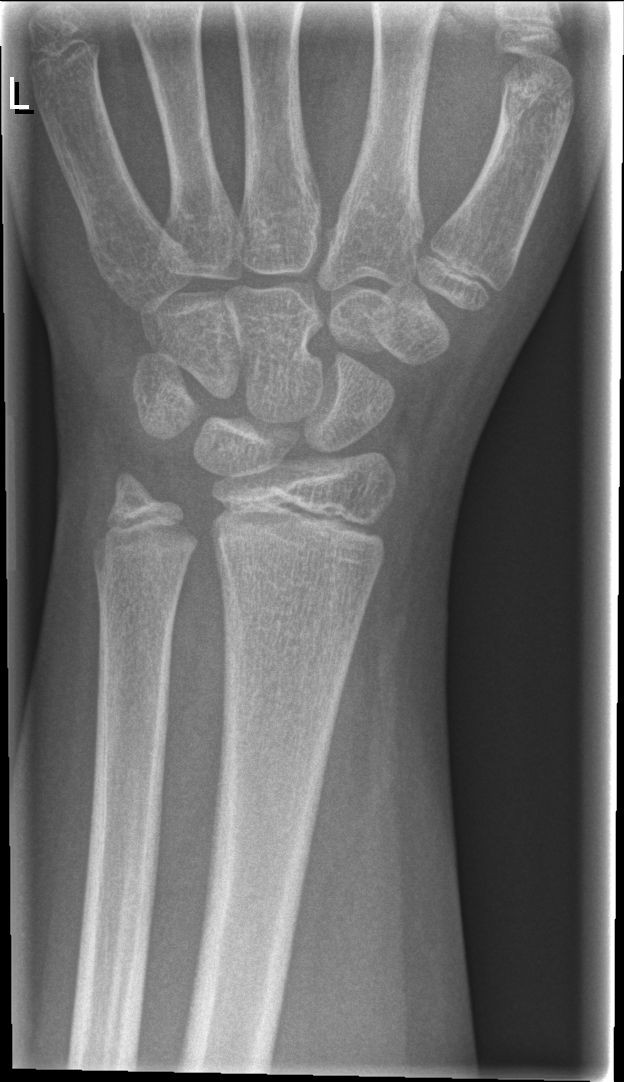 Lt wrist plain film; pediatric patient (male, age 13.1); initial study; detector: Siemens.
Bone fracture = none labeled